Lateral projection, right wrist plain film, girl, 15.6 yo, initial study 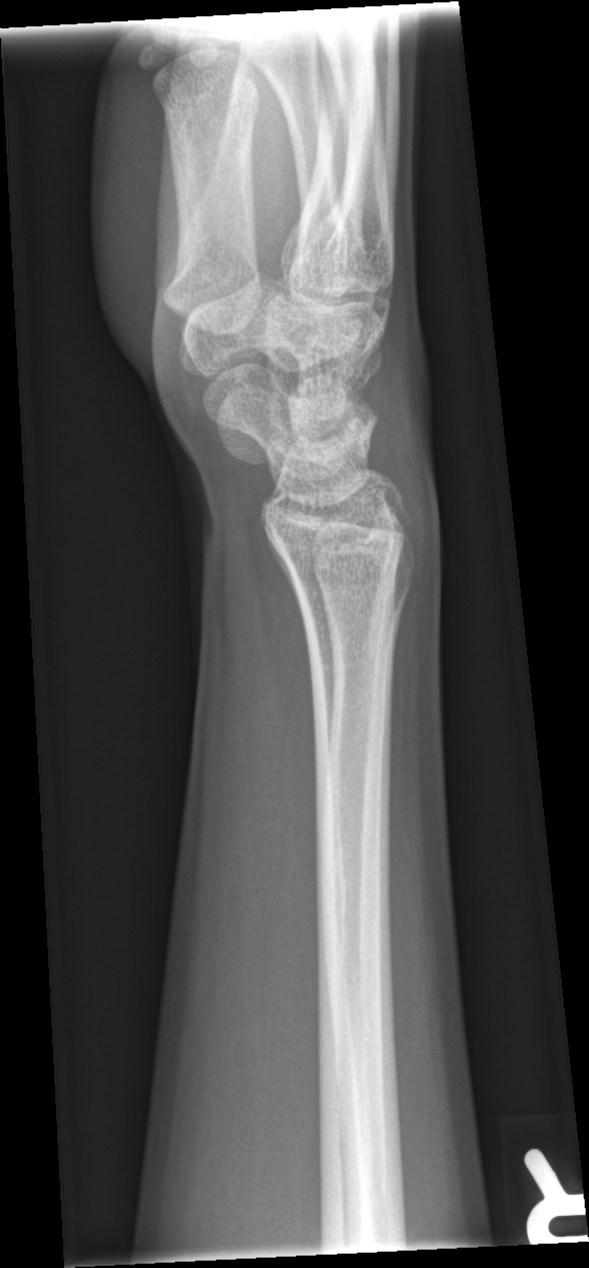
Fx = none labeled